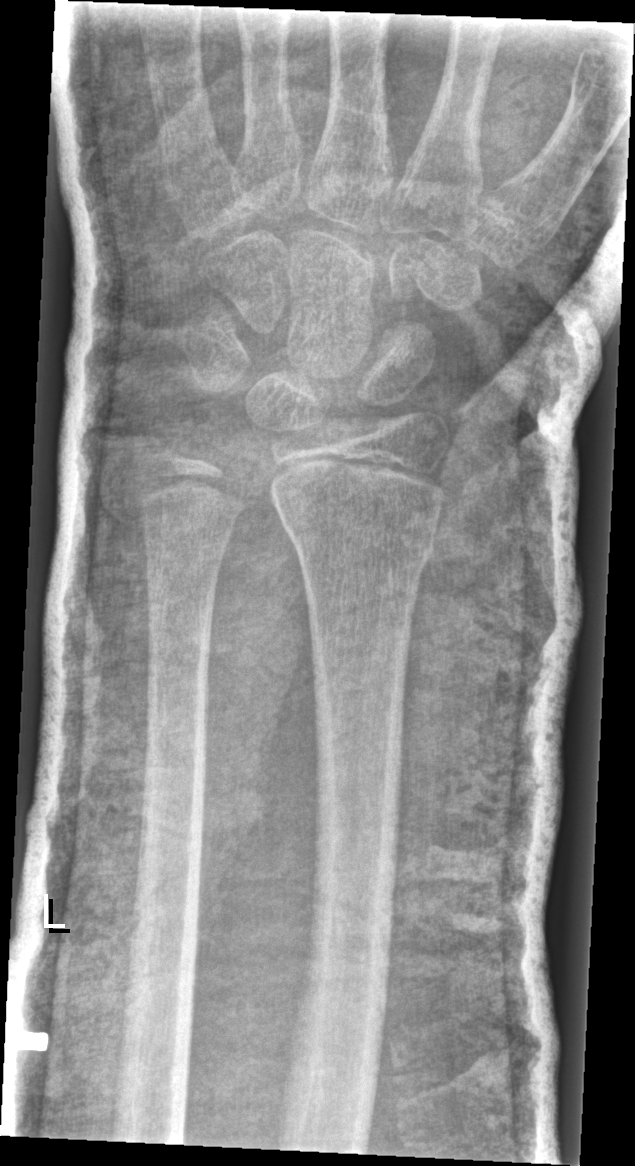
AP projection; left wrist radiograph; male, 9.5 yo; cast present; image width 91.4 mm
fracture: <277,487>-<449,580>
AO classification: 23r-M/3.1